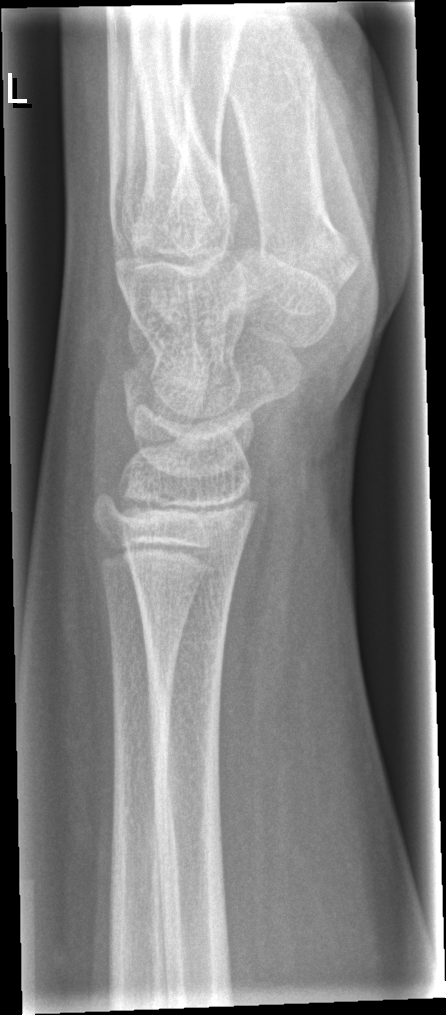
Lateral view · left wrist plain film —
Q: Locate any fractures.
A: No fracture annotation